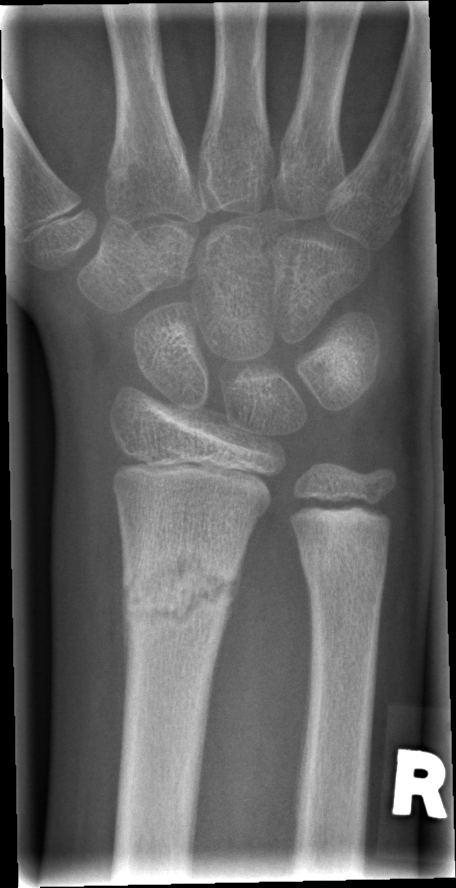 Right wrist XR, frontal projection, follow-up —
# boxes as x1,y1,x2,y2 (top-left / bottom-right, pixel units)
fracture: 2 @ (117, 544, 240, 632); (296, 534, 391, 599)
ao: 23-M/3.1
osteopenia: present